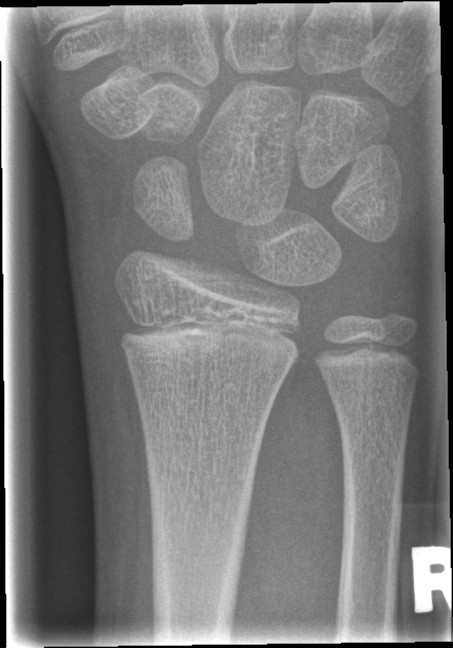
Right pediatric wrist radiograph · posteroanterior projection · 11.9y M · image size 453x648
FINDINGS — Fracture: none labeled.